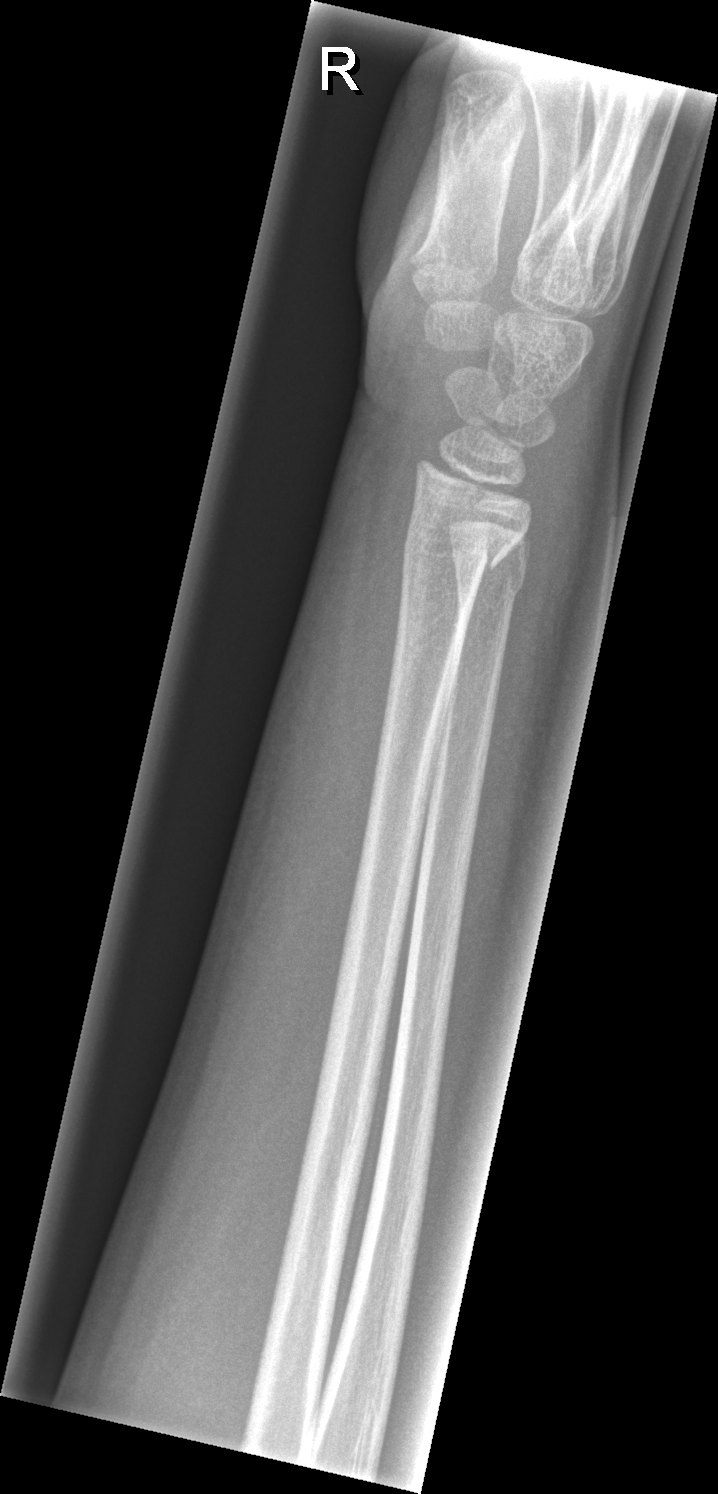 Lateral view, Rt wrist plain film, presentation radiograph
Pixel coordinates, top-left origin, xyxy.
Two bone fractures at [x1=399, y1=520, x2=519, y2=586]; [x1=451, y1=556, x2=531, y2=611].
AO code 23-M/2.1.